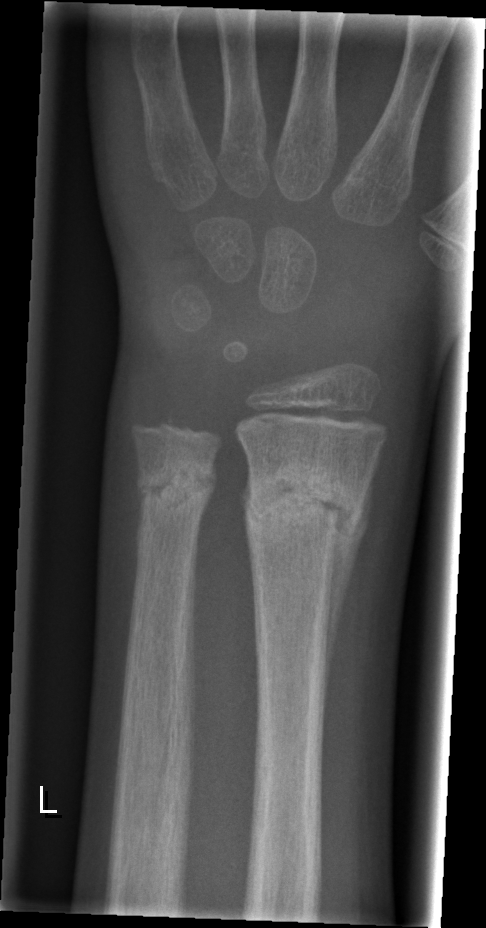

Lt wrist XR · PA:
* Pixel coordinates, top-left origin, xyxy.
* Fracture identified at bbox(242, 459, 368, 544), bbox(133, 455, 219, 512).
* Periosteal new bone: bbox(321, 458, 378, 705).
* Decreased bone density (osteopenia).